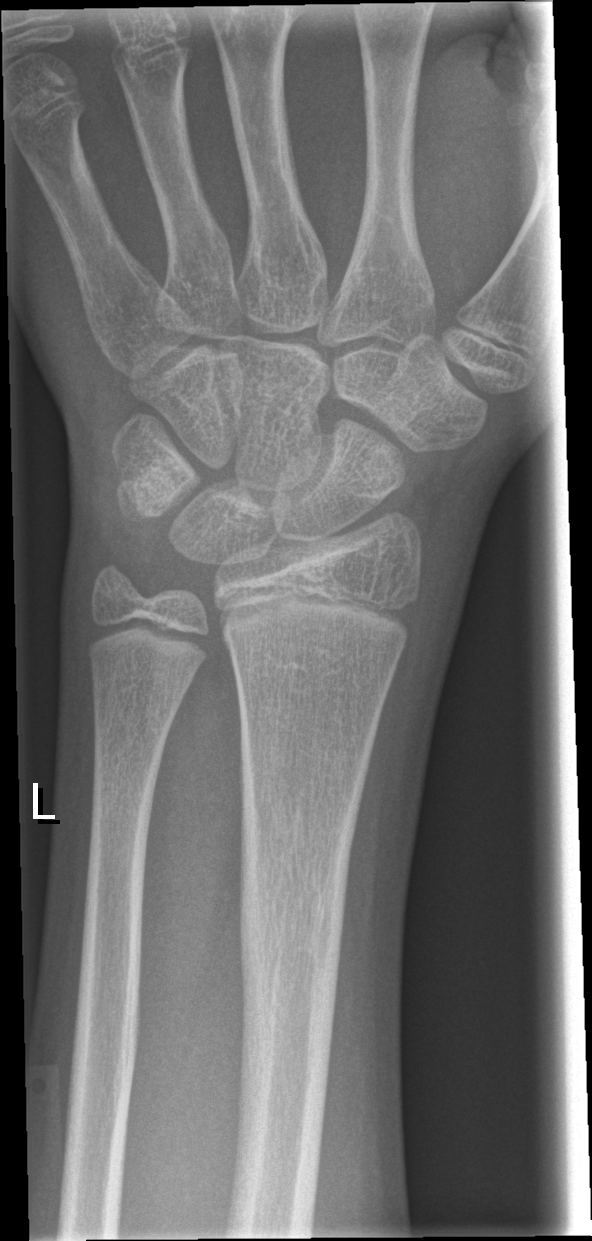 Frontal view | L plain radiograph of the wrist | 12.1-year-old male | 592 by 1241 pixels:
Fx: bbox(230, 846, 357, 1053).